PA; L wrist radiograph; girl, 9.5 yo; detector: Siemens. 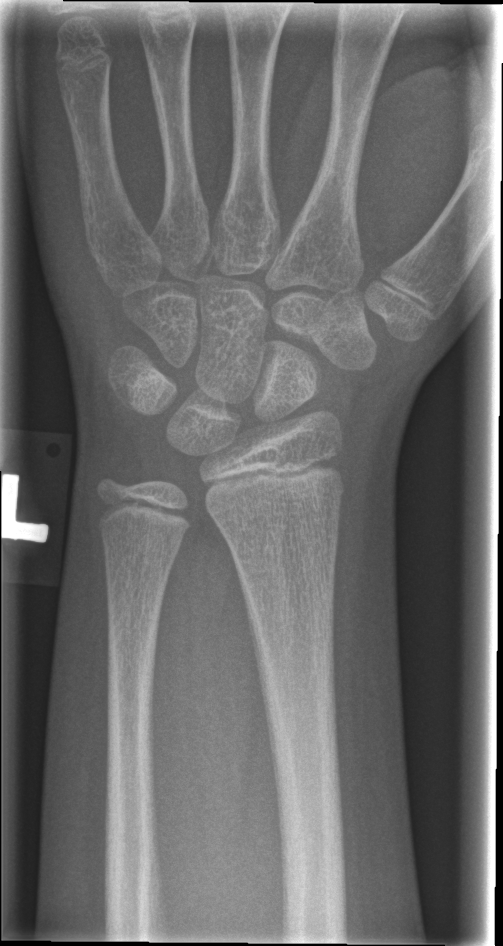

Bone fracture: none labeled